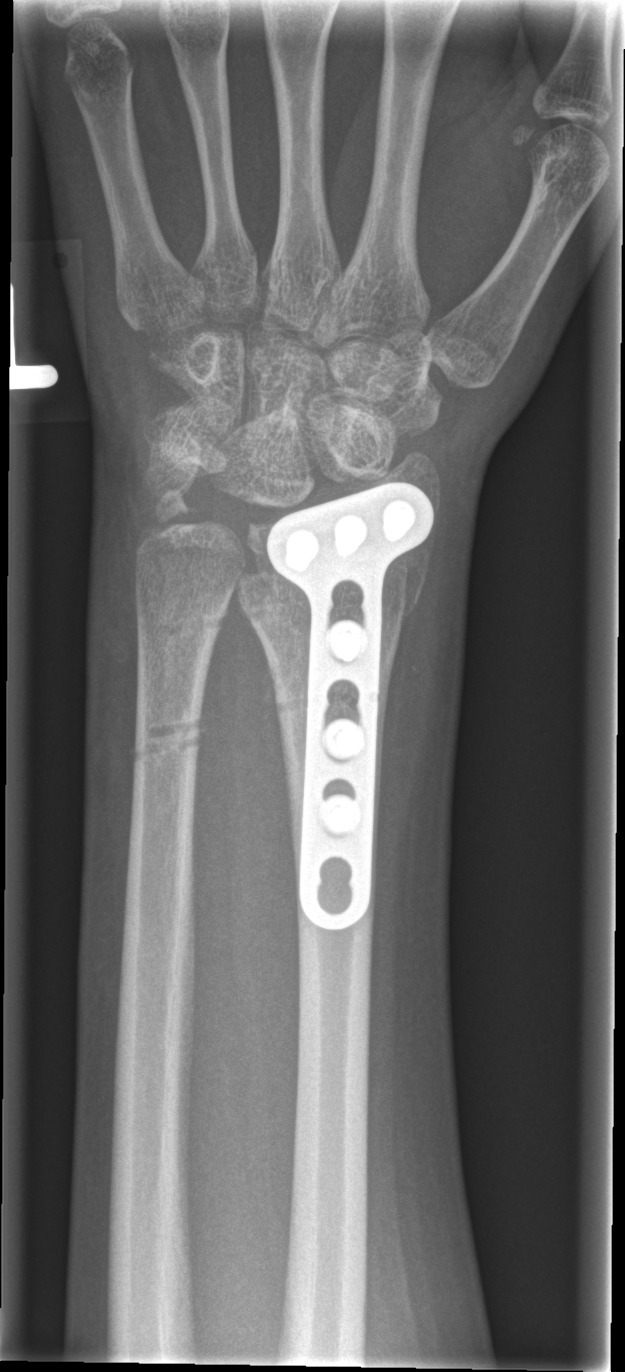 Left wrist radiograph · posteroanterior · pediatric patient (female, age 15.4) · acquired on Siemens
(pixel coordinates, top-left origin, xyxy)
bone variant = 2 @ bbox(129, 716, 208, 751) bbox(273, 688, 306, 717)
fracture = 2 @ bbox(235, 551, 430, 623) bbox(135, 483, 210, 545)
metallic implant = bbox(263, 485, 430, 937)